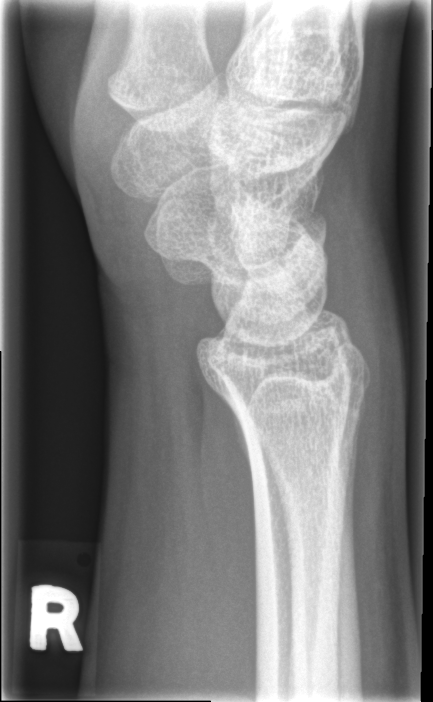 Lat projection | right wrist plain radiograph of the wrist | boy, 17.1 yo:
Fx: none labeled